PA view, L plain radiograph of the wrist, 8.9y F, 515 x 1066 px:

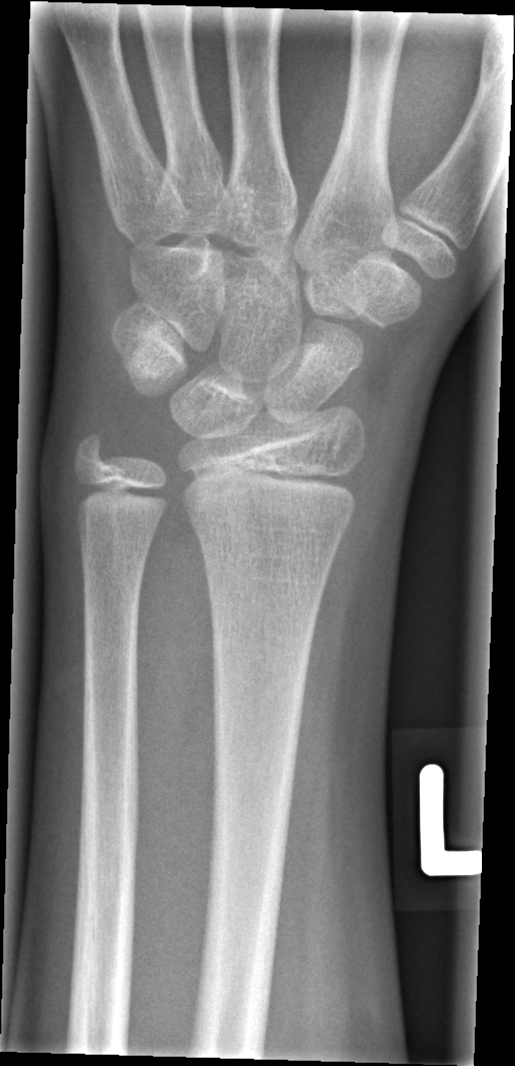

Q: Is there a fracture?
A: Fracture present, but no bounding box because it is not clearly seen in this view